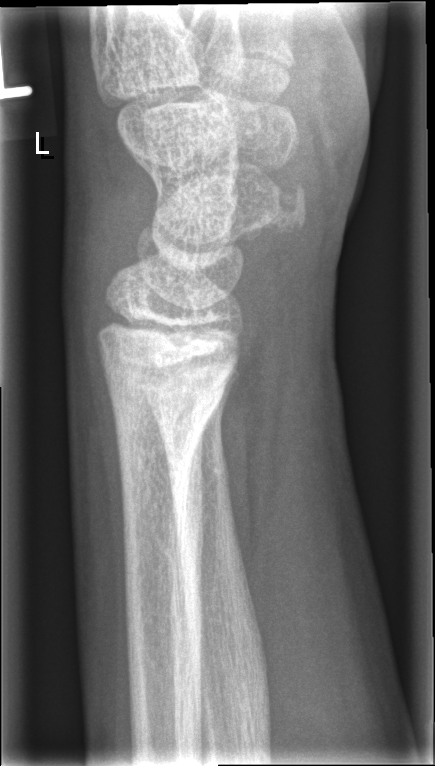 Lt wrist X-ray | lat projection | 13.8-year-old male | follow-up study —
{"ao": "23r-E/2.1; 23u-M/3.1; 23u-E/7", "osteopenia": "present", "fracture": "91 314 243 490"}